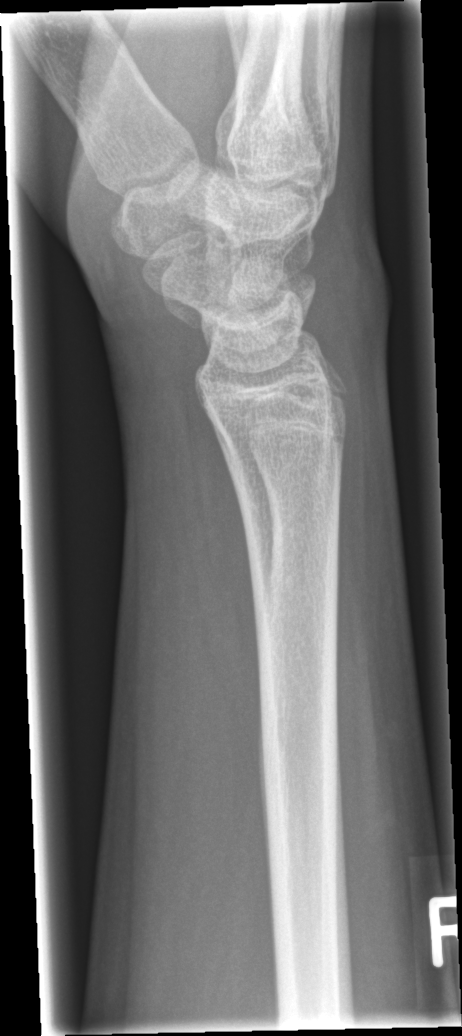 Lateral projection | right wrist XR:
  # boxes as x1,y1,x2,y2 (top-left / bottom-right, pixel units)
  softtissue: <303,203>-<397,398>
  fracture: none labeled